Lat projection; Lt wrist plain film; image width 79.1 mm; 549 x 1168 px.
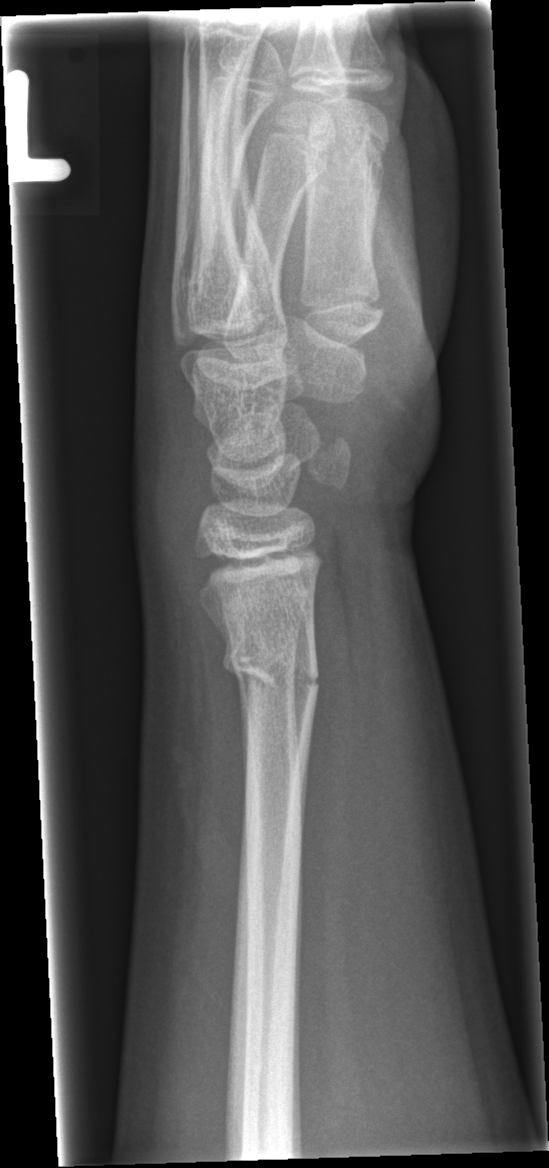 One fracture at 219 630 324 701.